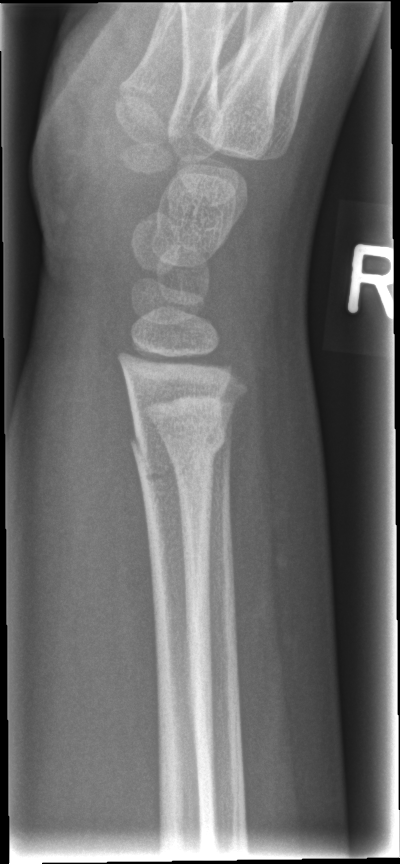
Lat view; right wrist XR; 6-year-old male; index exam; image width 57.6 mm:
{"_coords": "bounding boxes in image-pixel xyxy", "fracture": "1 @ (122, 413, 229, 494)", "ao": "23r-M/3.1"}